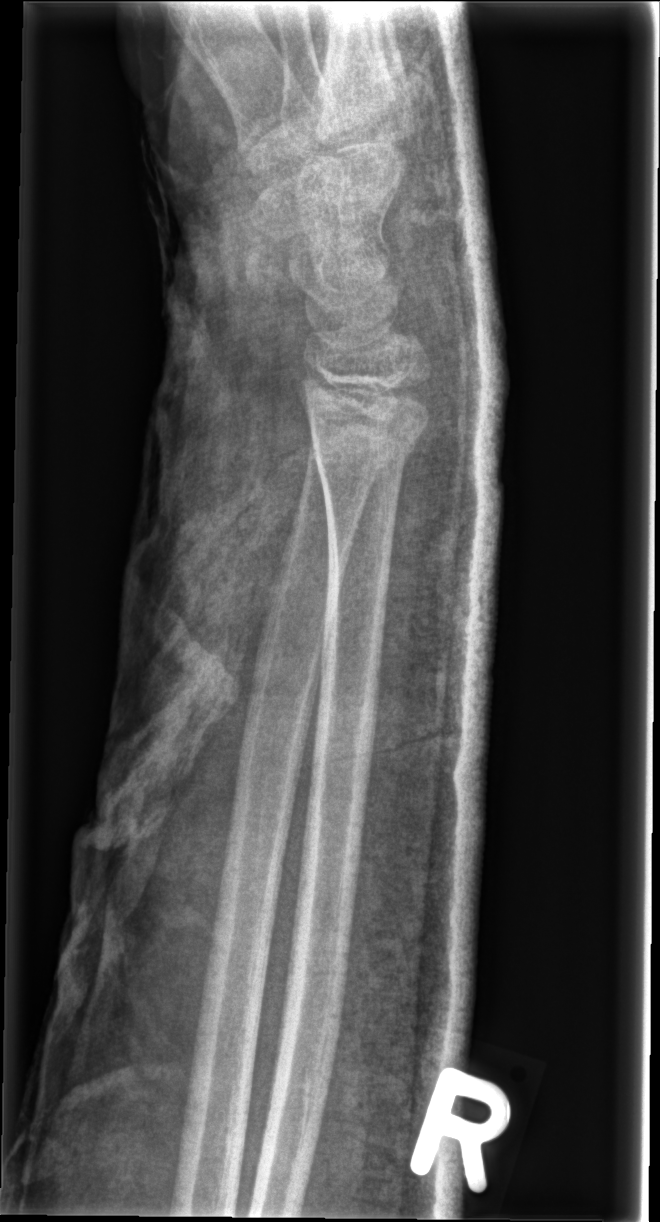
Right wrist X-ray · lateral projection · pediatric patient (boy, age 13.2) · in cast · 95.0 mm image width
AO code: 23r-E/2.1
Fx: 1 @ [x1=308, y1=377, x2=434, y2=494]